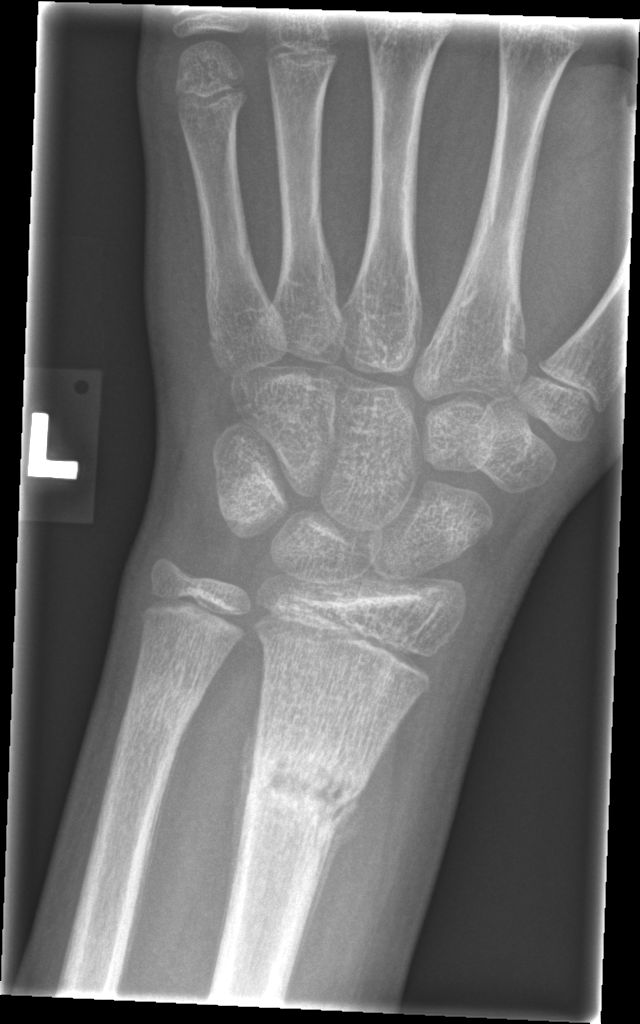
AP view | L wrist XR | age 13.5 y, boy | subsequent exam —
Findings: Fractures — 242 739 372 838; 124 672 202 738. Decreased bone density (osteopenia). Periosteal new bone — 113 705 201 984 | 207 696 267 989 | 281 815 351 1001.